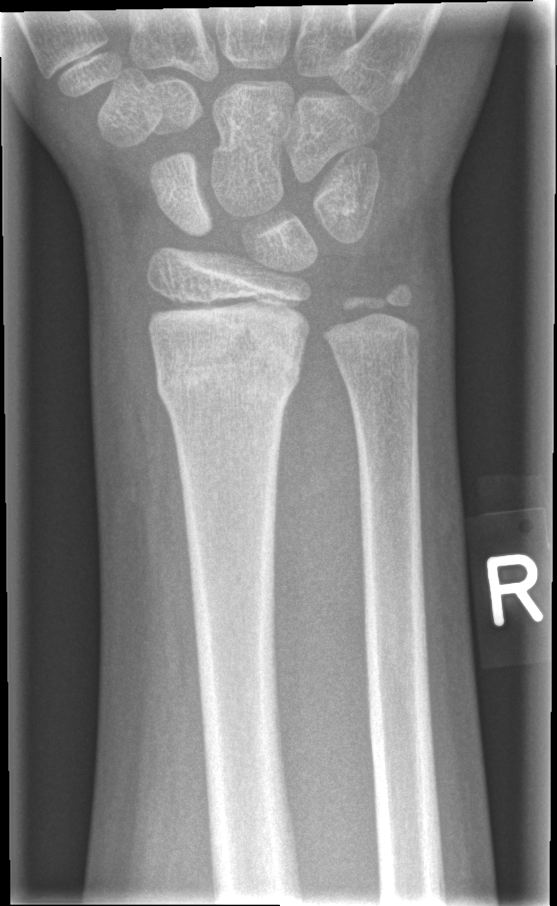

Right plain radiograph of the wrist; PA/AP:
One bone fracture at bbox(150, 326, 301, 419).